Lateral projection; left wrist X-ray; index exam; Siemens; 491x1254.

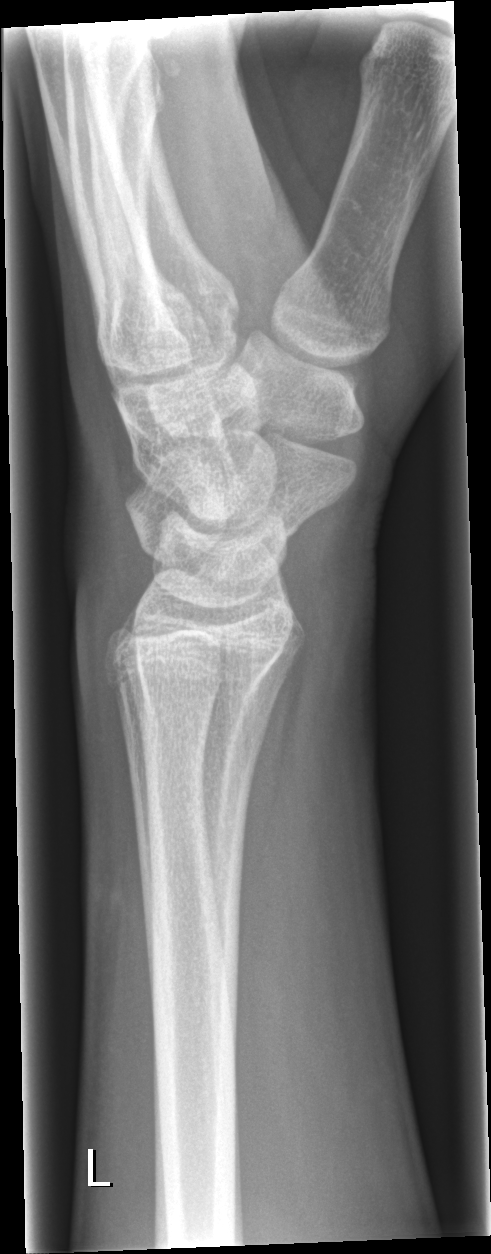
FINDINGS: No fracture bounding box.